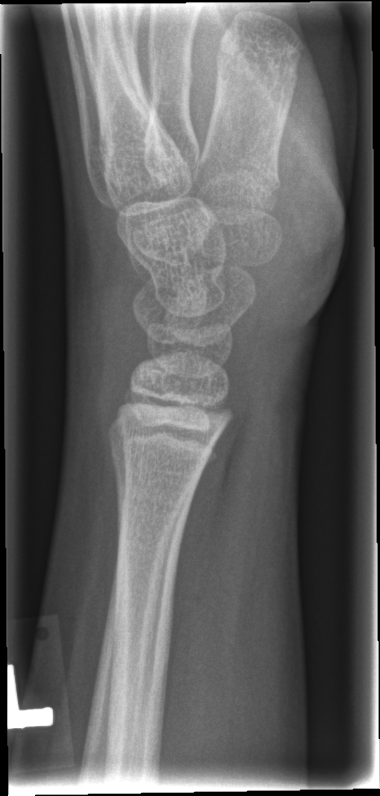

Lateral projection | left wrist X-ray
* No fracture labeled.